Lateral | left wrist plain film | 15.4y M.
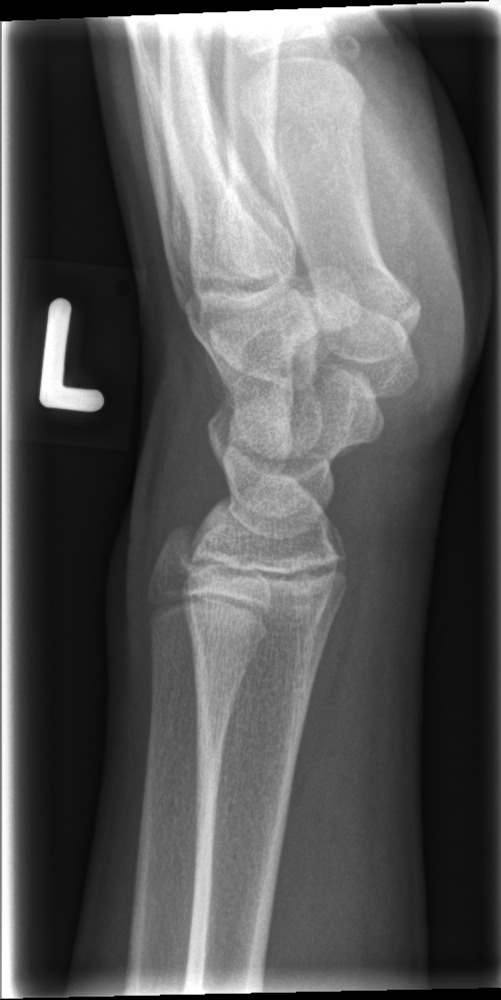

- No fracture annotation.